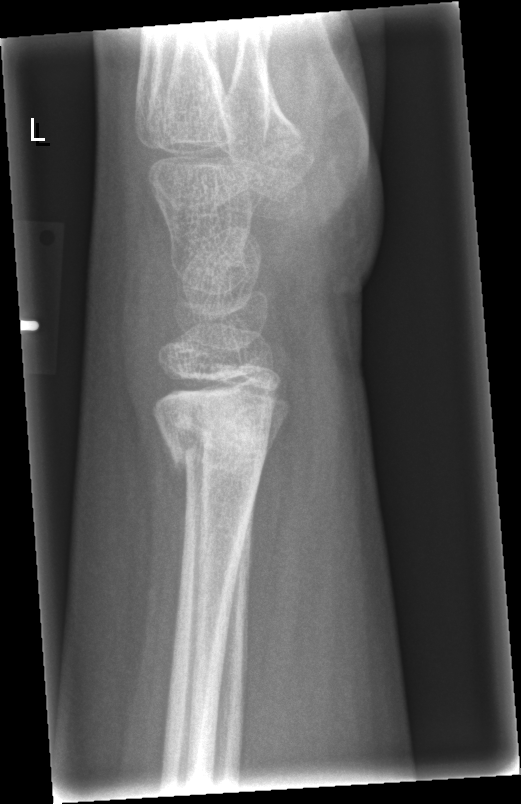
Left wrist X-ray, lat projection, pediatric patient (boy, age 10.4), 75.0 mm image width, 521 by 804 pixels —
Bounding boxes in image-pixel xyxy.
Bone fracture — (left=168, top=408, right=276, bottom=479).